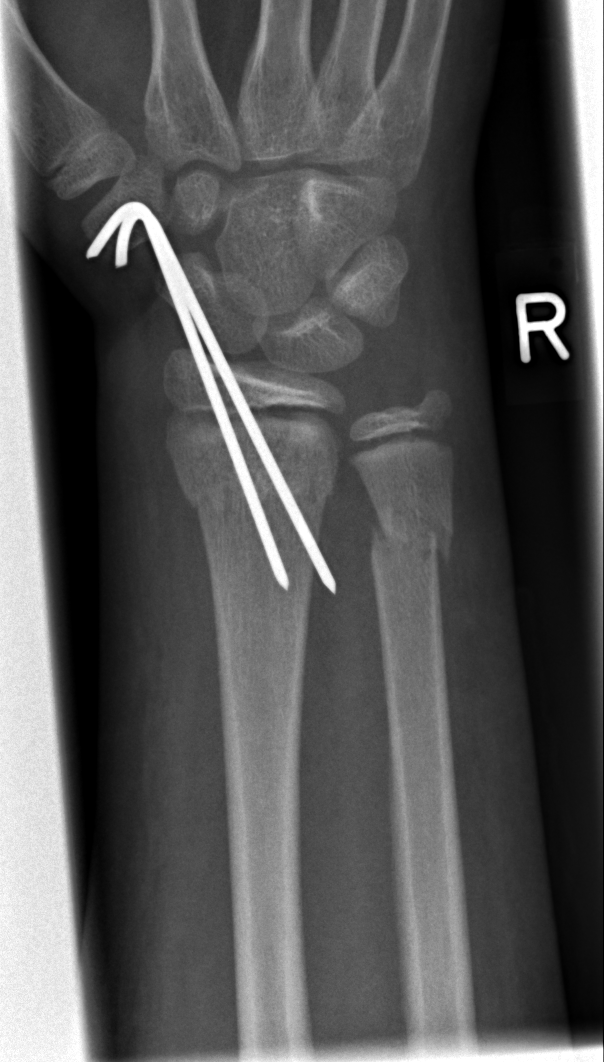 Right wrist plain radiograph of the wrist | frontal projection | subsequent exam | Siemens
{
  "ao": "23-M/3.1",
  "metal": "83,195,344,598",
  "fracture": "171,437,343,524; 366,510,455,565"
}